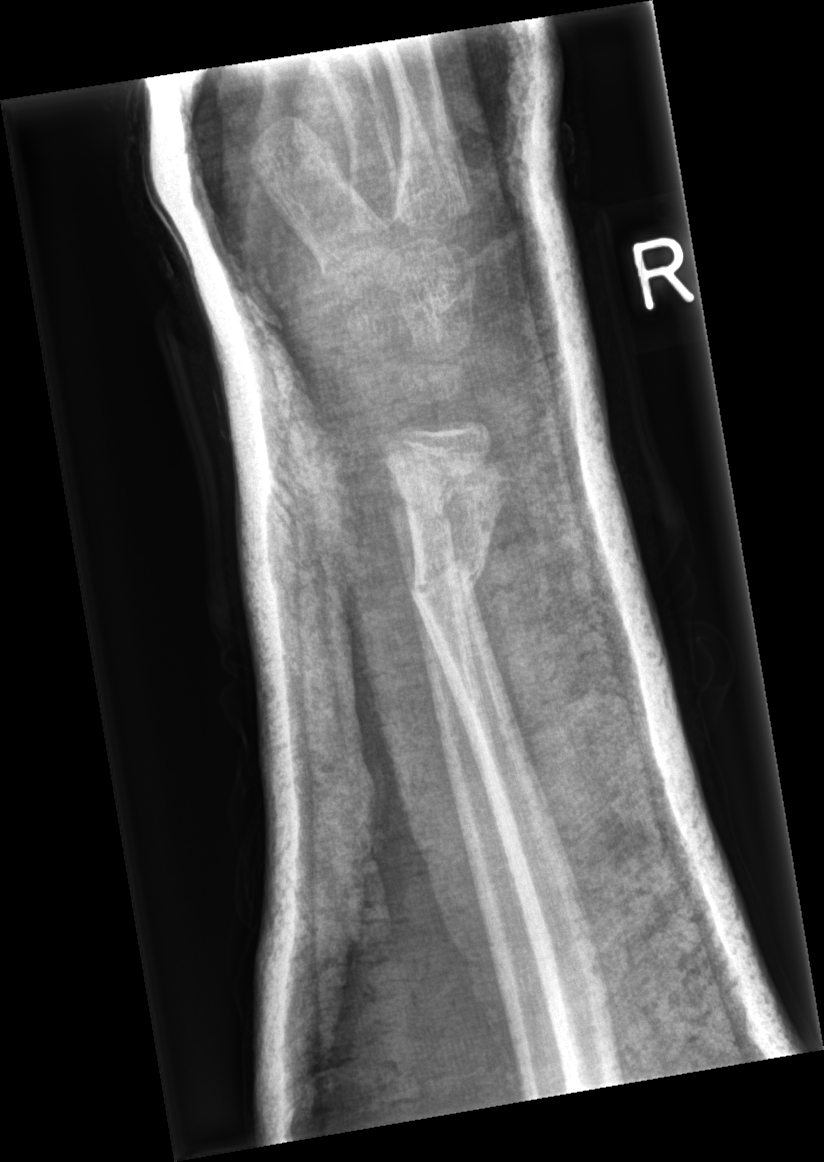
Lateral projection; right plain radiograph of the wrist; follow-up.
fracture = 1 @ 400,546,495,612
AO classification = 23r-M/3.1; 23u-M/2.1